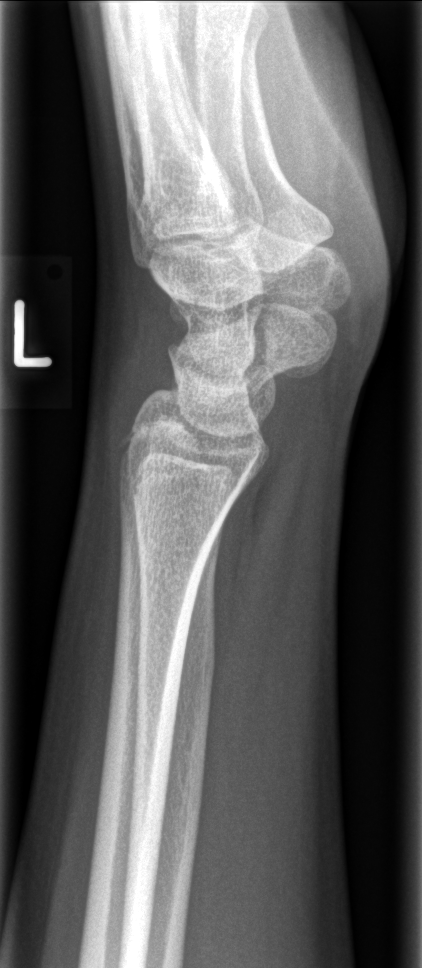

Lat, left wrist X-ray, initial study:
{"fracture": "none labeled"}